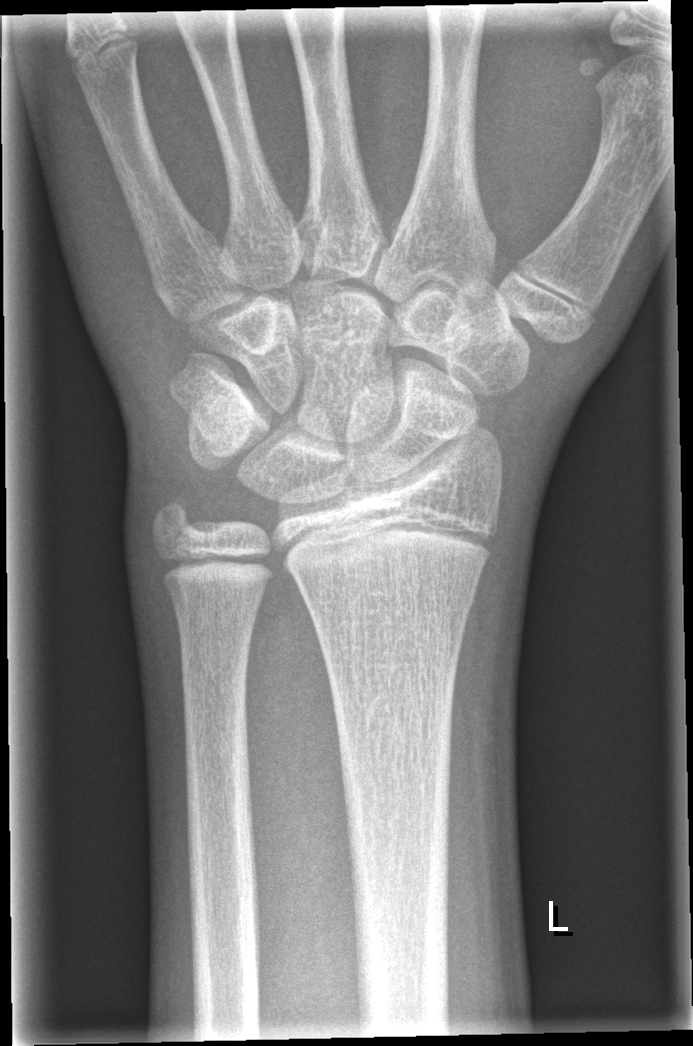
Left wrist plain film, PA/AP view, image 99.8 mm wide —
No Fx annotated.